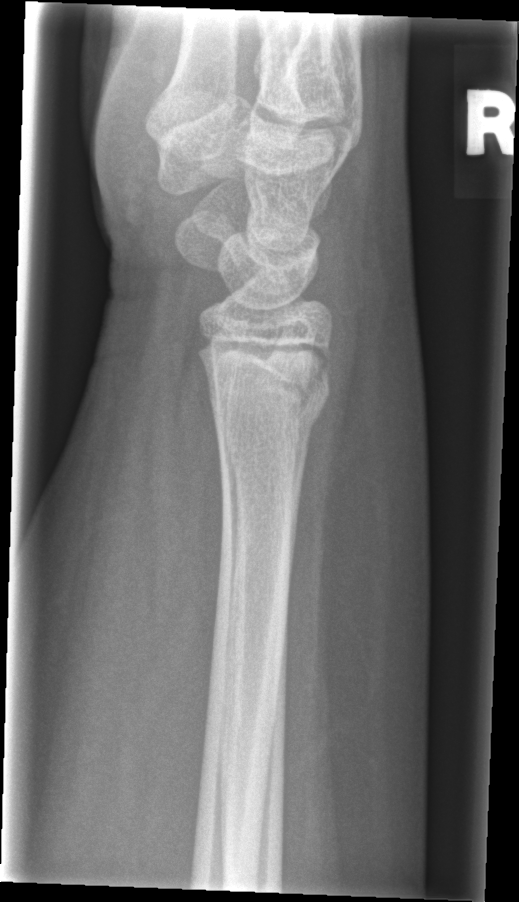
Rt wrist X-ray | lat view | 10.7y F | initial study:
* One bone fracture at 207 381 333 459.